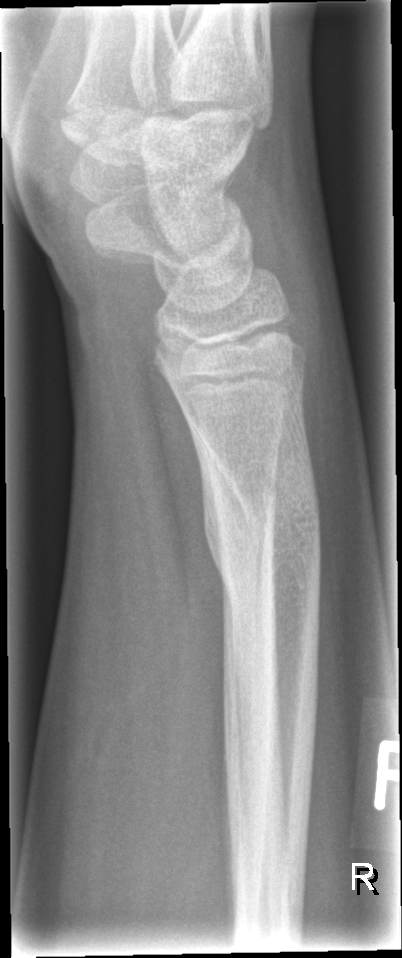 Rt wrist radiograph; lat projection; follow-up; Siemens
(bounding boxes in image-pixel xyxy)
AO classification: 23r-M/3.1; 23u-E/1.1
Bone fracture: [x1=198, y1=424, x2=325, y2=616]